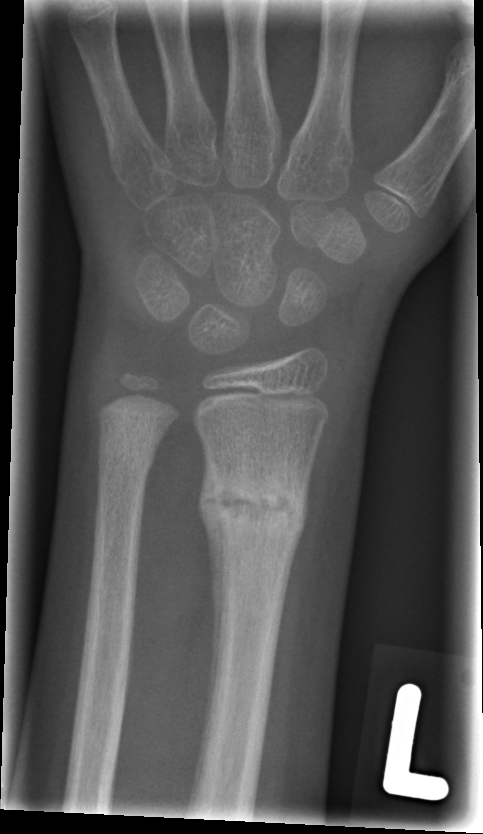
Left wrist XR; PA; follow-up; 483 by 834 pixels
FINDINGS — Bone fracture identified at [207, 479, 311, 542]; [91, 407, 171, 486]. Periosteal reaction identified at [198, 435, 231, 712]. AO code 23r-M/3.1; 23u-M/2.1.